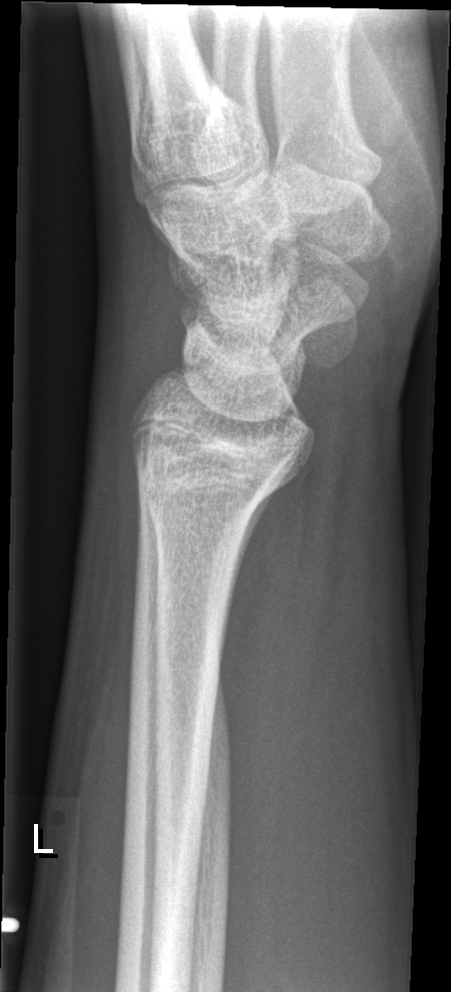 Lat view · L wrist X-ray · pediatric patient (boy, age 16) · image 64.9 mm wide · image size 451x992
Findings: No Fx annotated.